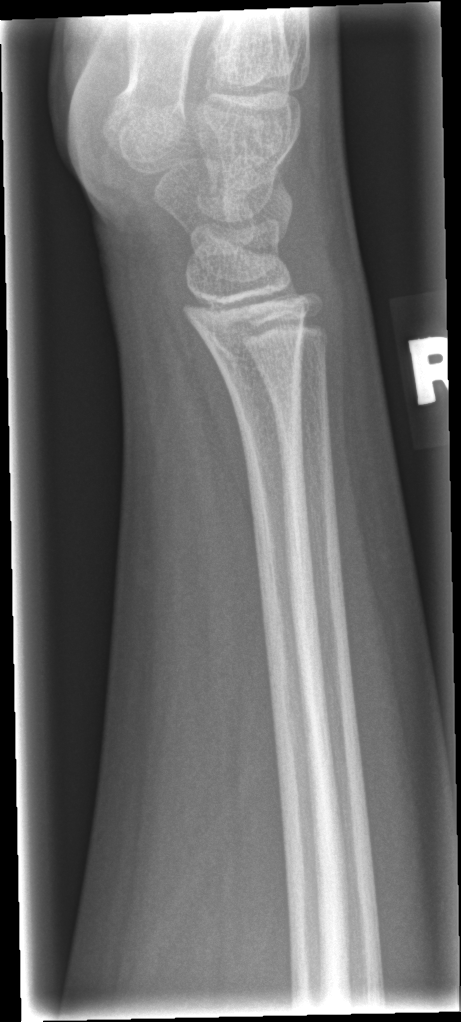

Lat projection; Rt pediatric wrist radiograph.
Bone fracture: none labeled